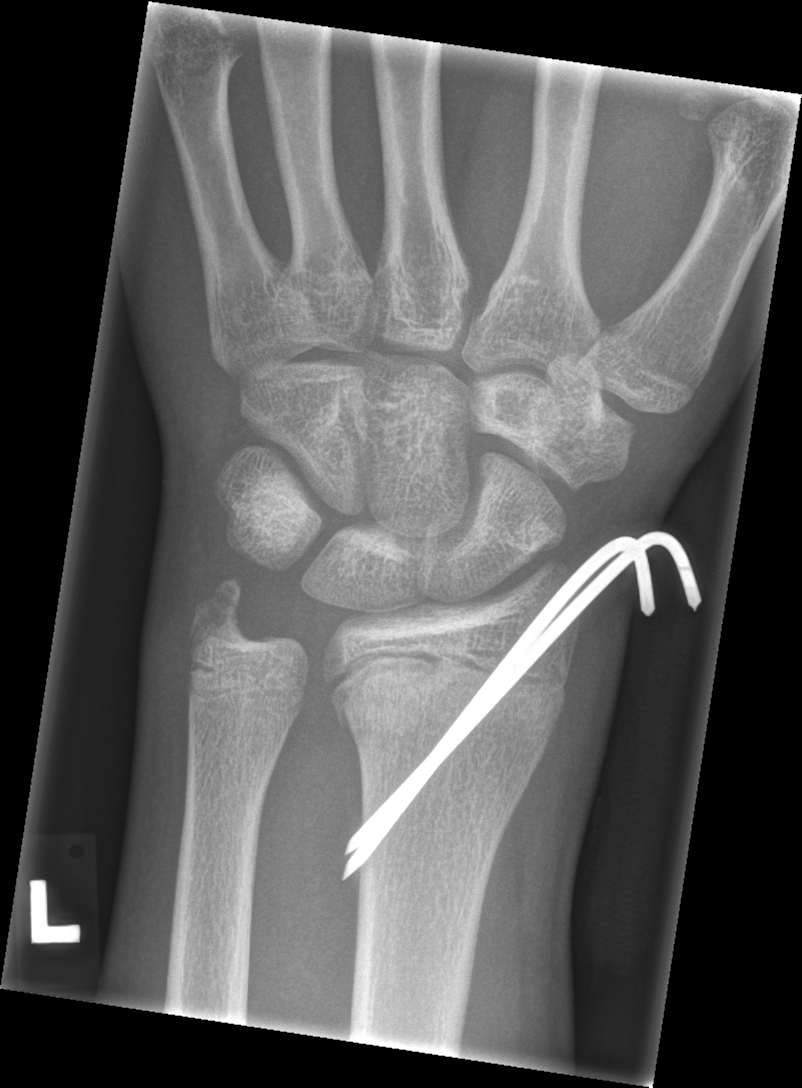

L plain radiograph of the wrist | PA/AP projection | 16.5y M | subsequent exam | 802 by 1088 pixels —
Findings: Hardware identified at 341 528 704 883. Two Fx at 325 650 576 778 | 190 574 255 655. AO code 23r-E/2.1; 23u-E/7.